Posteroanterior view, L wrist XR, 9.3y M, detector: Siemens

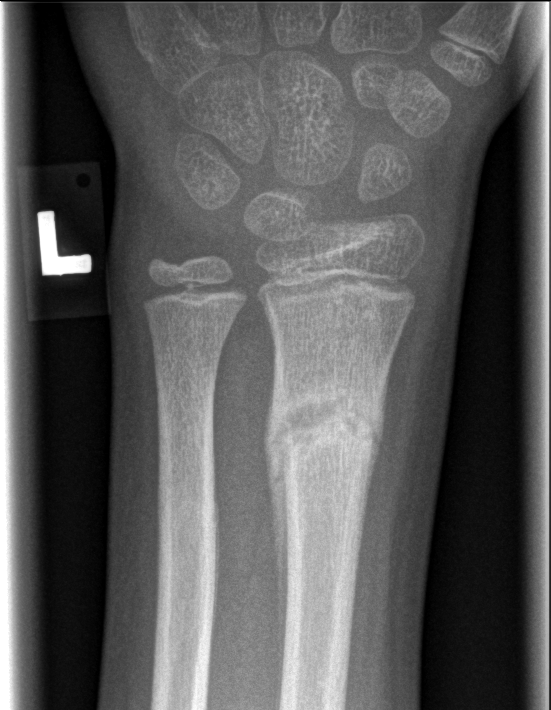
• Fracture — (266, 374, 386, 483).
• Fracture classified AO/OTA 23r-M/3.1.
• Periosteal reaction identified at (261, 374, 291, 709), (359, 359, 392, 551).
• Osteopenia.